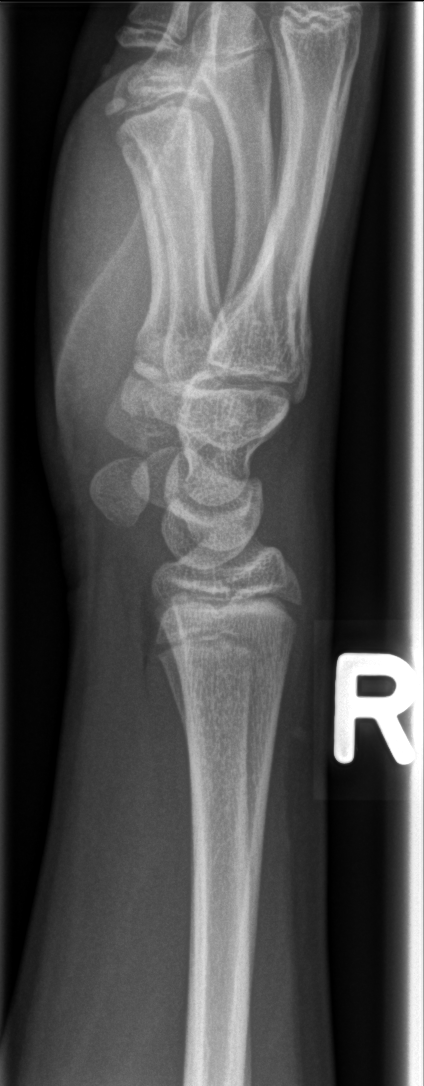

Lat | Rt wrist radiograph | pediatric patient (female, age 12) | acquired on Siemens | 424x1086:
No fracture labeled.